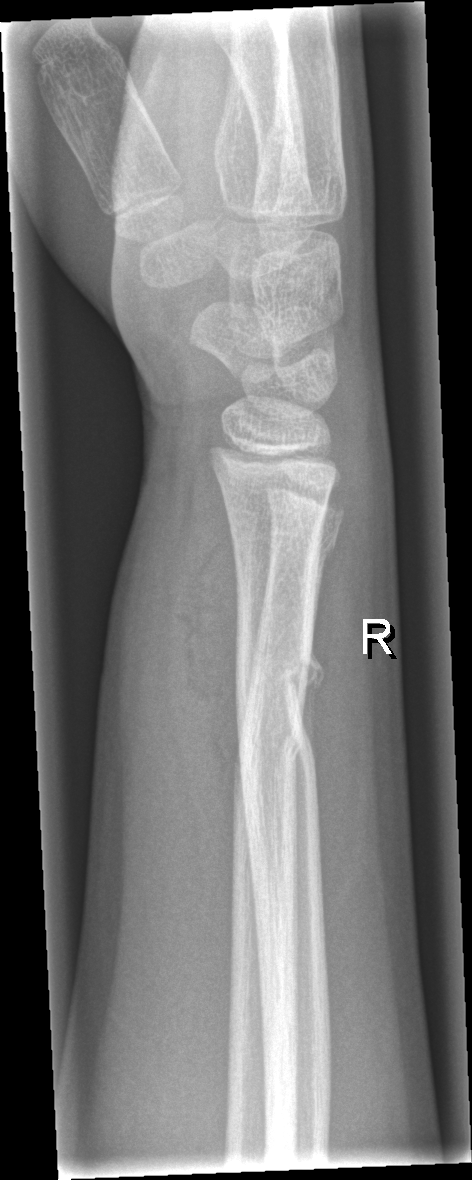

Lat view; R wrist X-ray; 10.3y M:
FINDINGS: (bounding boxes in image-pixel xyxy) AO code 23-M/2.1; 22u-D/2.1. One pronator sign at 166 476 249 831. Two bone fractures at 229 644 327 812 | 266 528 341 568.